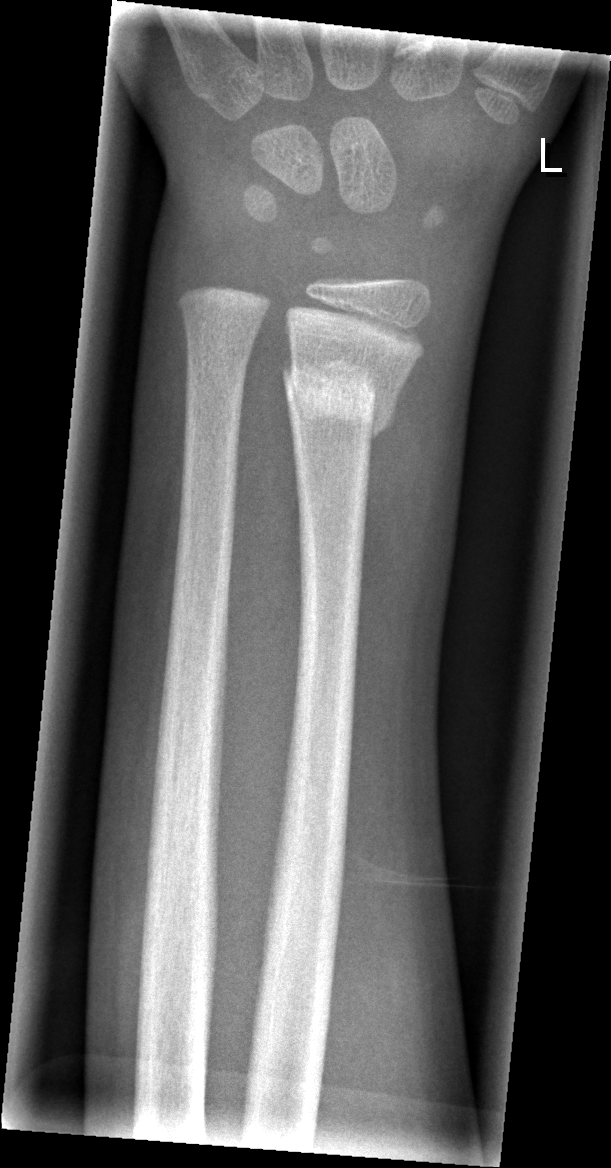

Frontal view; L plain radiograph of the wrist; 7.6y M:
Boxes as x1,y1,x2,y2 (top-left / bottom-right, pixel units). Fracture: [x1=278, y1=352, x2=398, y2=441].